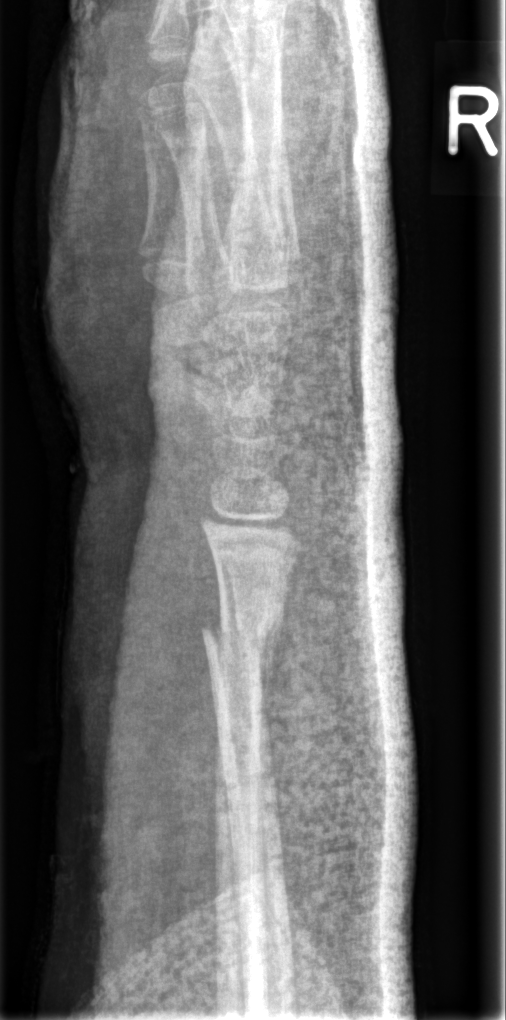 R wrist radiograph; lateral; age 6.5 y, girl; 72.9 mm image width; 506x1020.
Bone fracture — [x1=199, y1=596, x2=287, y2=682]. Fracture classified AO/OTA 23-M/3.1.